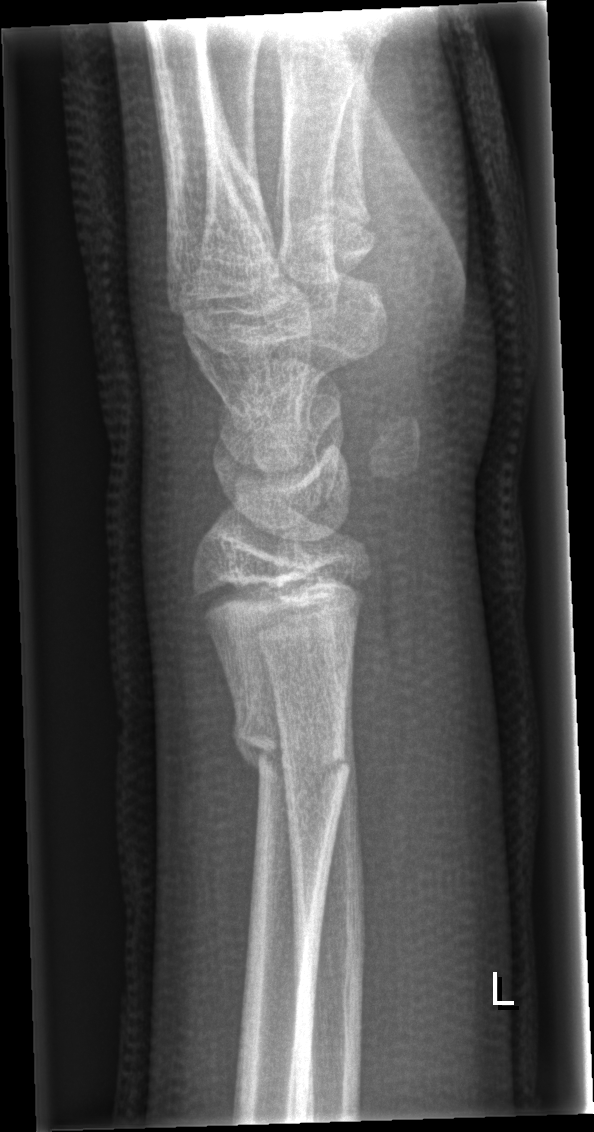
Lateral | left wrist radiograph | 13y M.
Fx — [x1=227, y1=699, x2=352, y2=811].